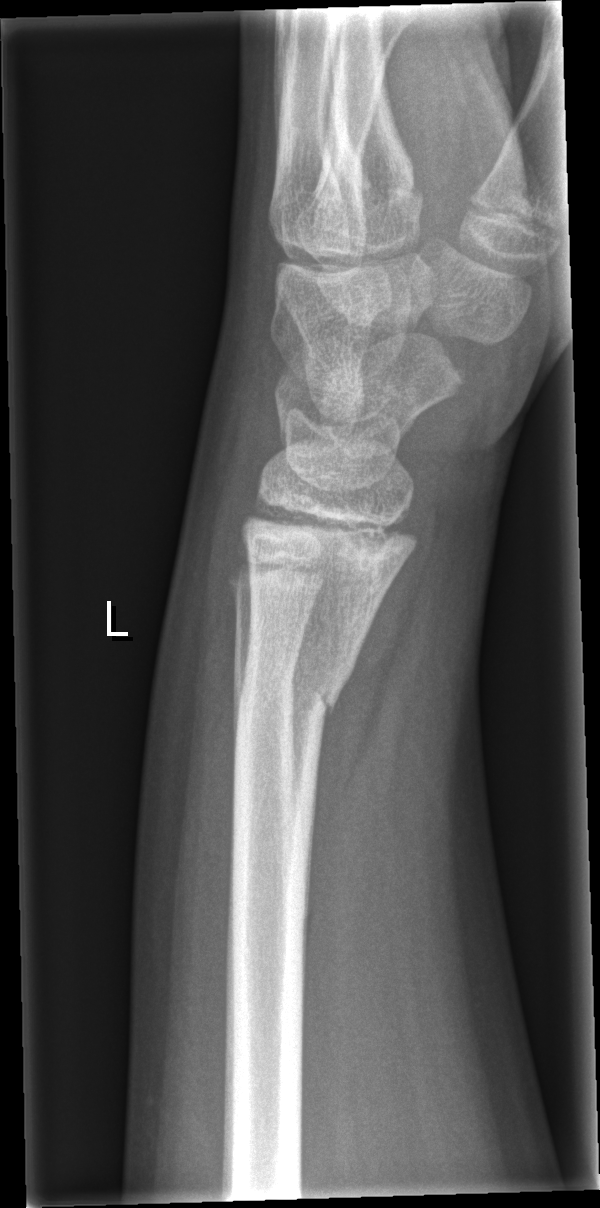 Lat · left wrist X-ray · image width 86.4 mm:
(pixel coordinates, top-left origin, xyxy)
Q: Is there a fracture?
A: Bone fracture identified at 234,656,355,746
Q: What is the AO/OTA classification?
A: AO/OTA classification: 23r-M/3.1